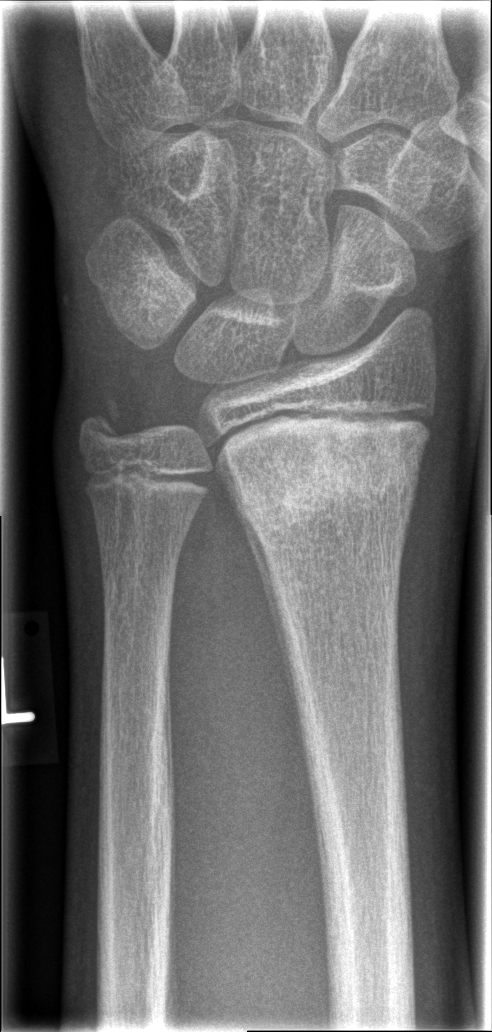
Lt wrist plain film · PA · age 13.9 y, male —
Findings: One periosteal reaction at (left=223, top=459, right=302, bottom=739). Two bone fractures at (left=227, top=426, right=436, bottom=546); (left=72, top=389, right=133, bottom=453). Reduced bone mineral density. Fracture classified AO/OTA 23r-M/2.1; 23u-E/7.